Lateral projection · Rt plain radiograph of the wrist · 622 x 1172 px.
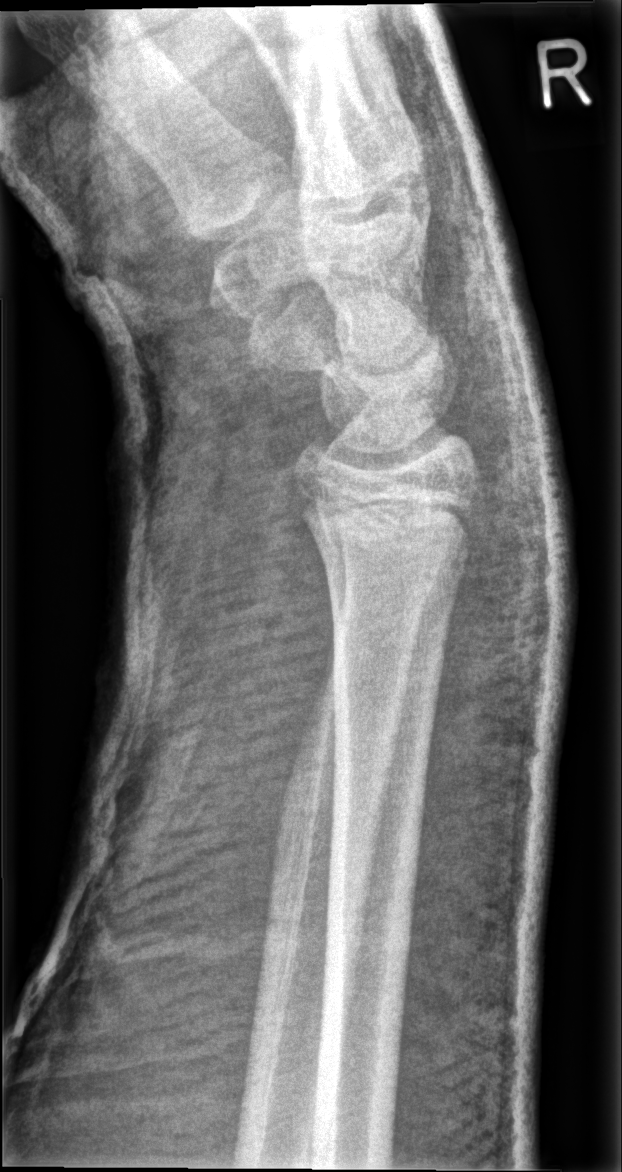 Q: What is the AO/OTA classification?
A: Fracture classified AO/OTA 23r-E/2.1; 23u-E/7
Q: Any fracture seen?
A: Fx: present but not clearly seen in this view